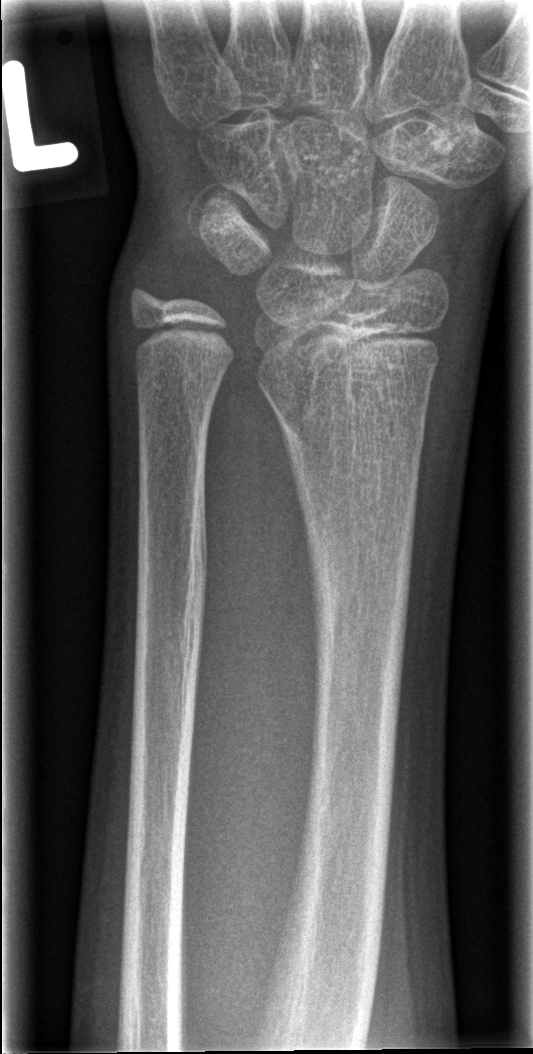 L wrist radiograph | posteroanterior view | 11.8-year-old female | subsequent exam | Siemens | 533x1054.
One Fx at (274, 404, 432, 469).
AO code 23r-M/2.1.
Osseous anomaly identified at (250, 320, 393, 458).